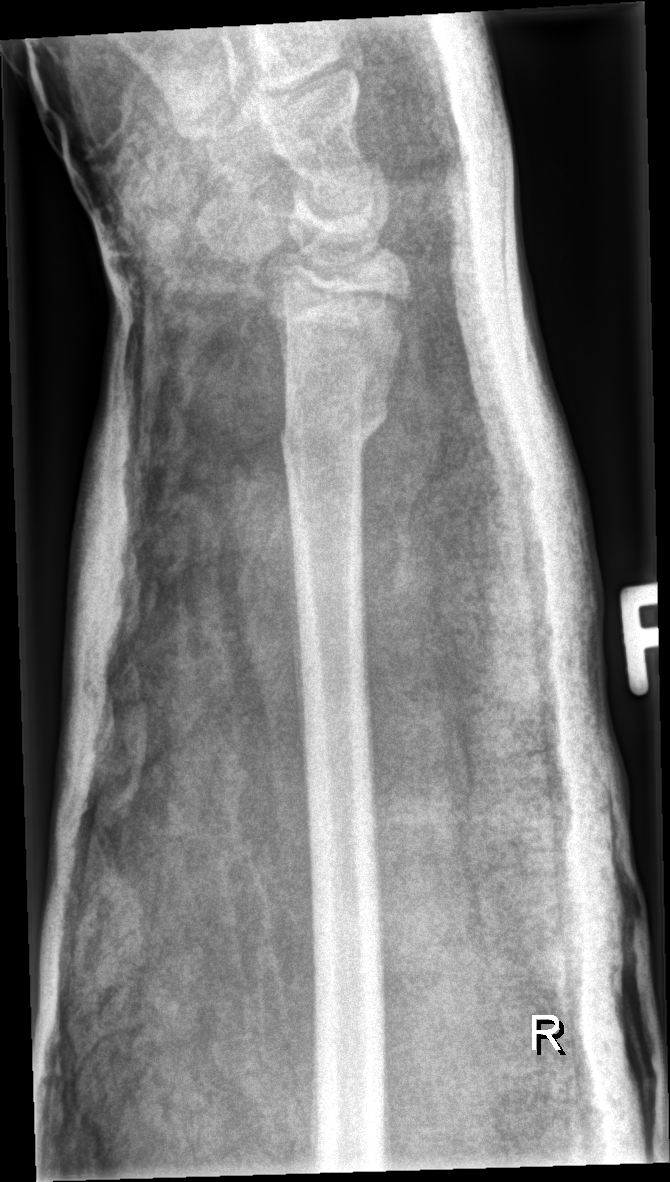
Right wrist pediatric wrist radiograph · lat · cast present · image size 670x1182.
Fracture identified at [273, 380, 394, 468].
AO code 23r-M/3.1.